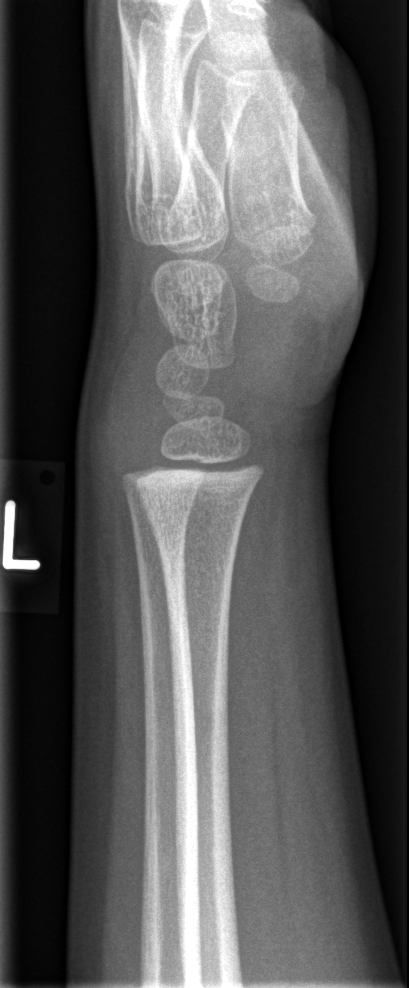 Left wrist pediatric wrist radiograph, lateral projection, age 6 y, boy —
  fracture: none labeled